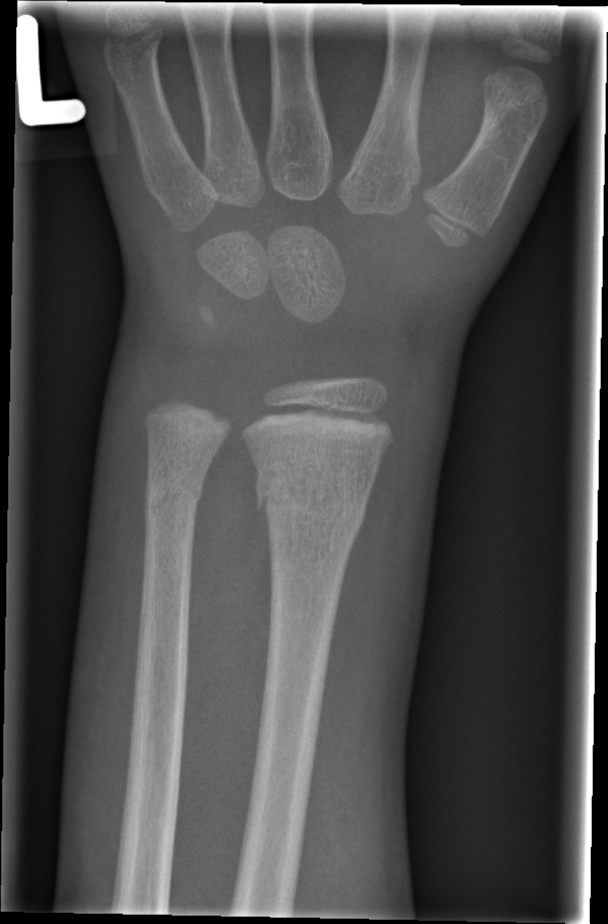 PA view, L wrist X-ray, 6.8-year-old boy
Findings: (boxes as x1,y1,x2,y2 (top-left / bottom-right, pixel units)) Fracture classified AO/OTA 23-M/3.1. Fx — (250, 464, 373, 543); (140, 471, 208, 523).